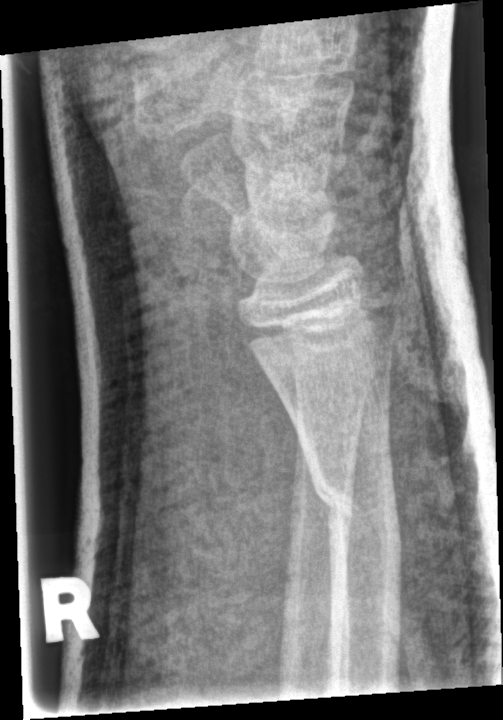 Lat view | R wrist XR | follow-up study | imaged through cast —
Findings: AO code 23r-M/3.1; 23u-M/2.1. Fracture: 308,468,403,553.